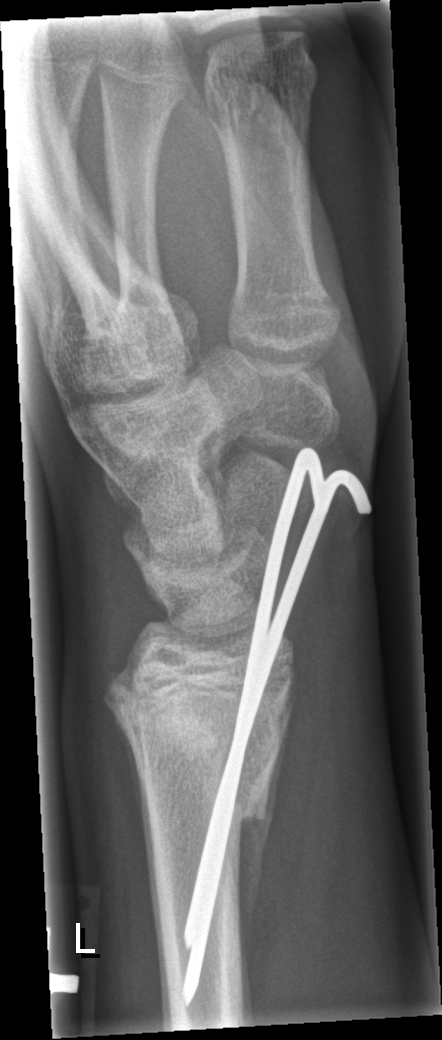

Lat projection · left pediatric wrist radiograph · pediatric patient (male, age 16.3) · detector: Siemens —
periosteal new bone: 2 @ (left=234, top=763, right=280, bottom=960); (left=112, top=712, right=143, bottom=825)
metal: 1 @ (left=177, top=443, right=377, bottom=1009)
fracture: (left=109, top=674, right=300, bottom=836)
osteopenia: present